Lateral view | Lt pediatric wrist radiograph | 8.5y F | follow-up study | in cast 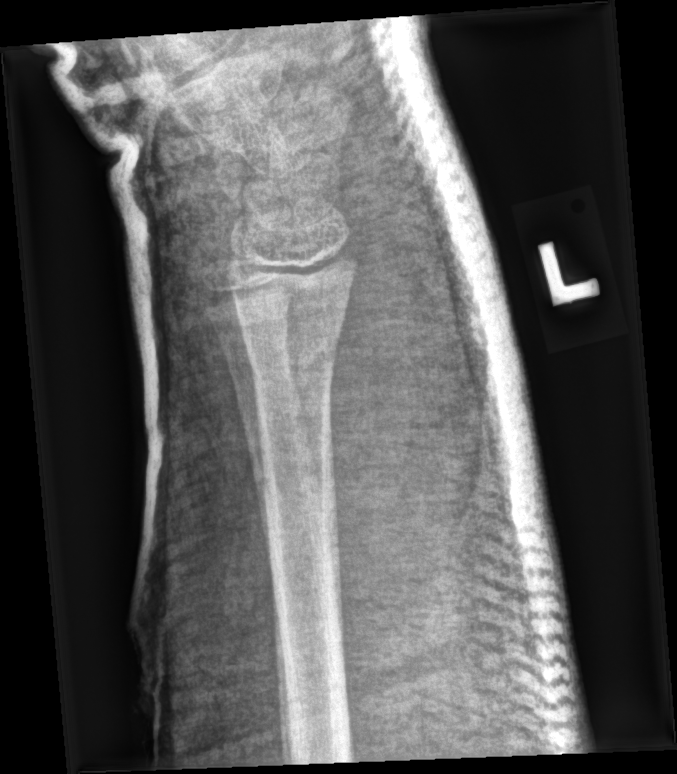
FINDINGS — Fx: (left=243, top=329, right=339, bottom=385). AO/OTA classification: 23r-M/2.1.